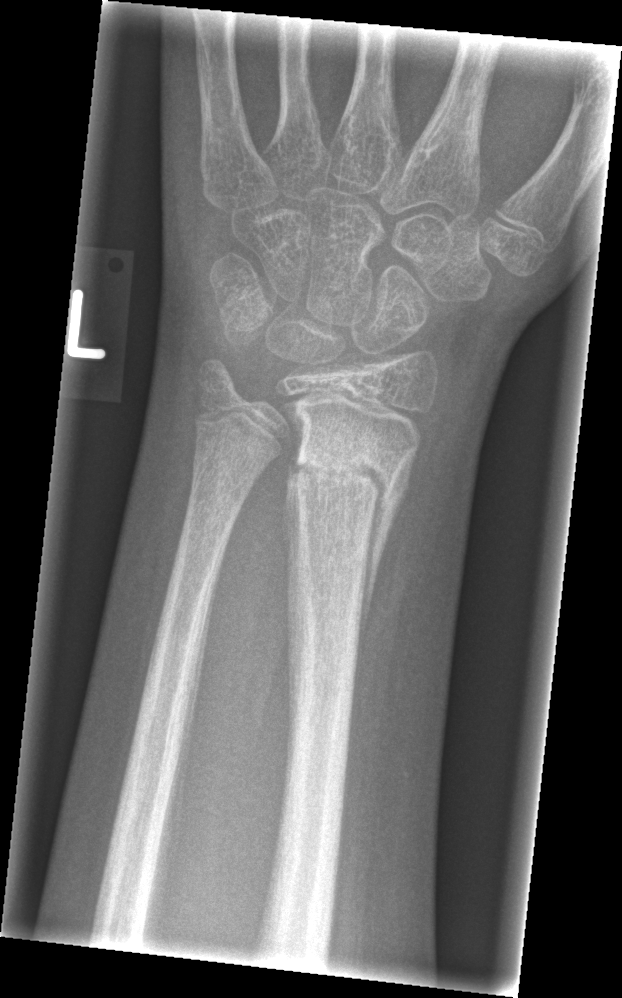

Frontal, L wrist radiograph, girl, 10.2 yo, Siemens, 622 by 998 pixels:
  # pixel coordinates, top-left origin, xyxy
  ao: 23r-M/3.1; 23u-M/2.1
  fracture: (283, 432, 415, 527)
  osteopenia: present
  periostealreaction: (348, 446, 417, 743)